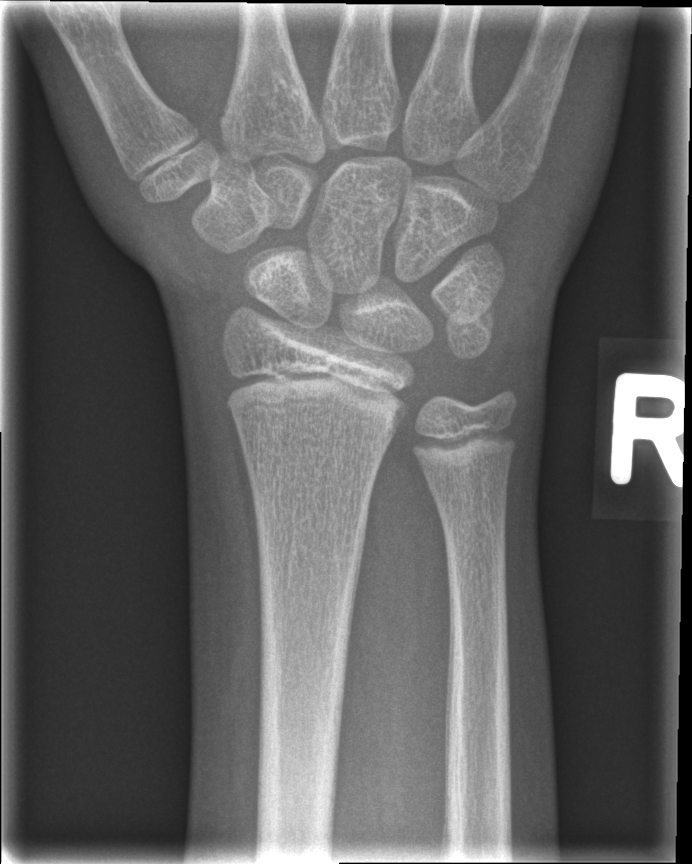 PA/AP view · R plain radiograph of the wrist · male, 12 yo · initial study.
Bone fracture: none labeled